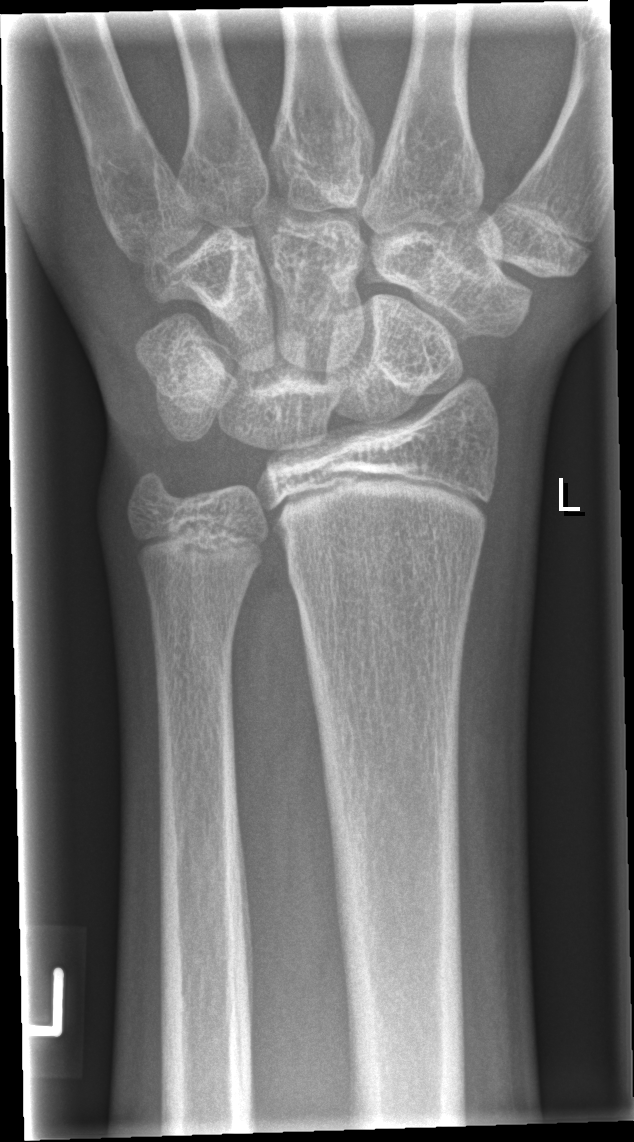
Posteroanterior · left wrist pediatric wrist radiograph:
Fx: present but not clearly seen in this view